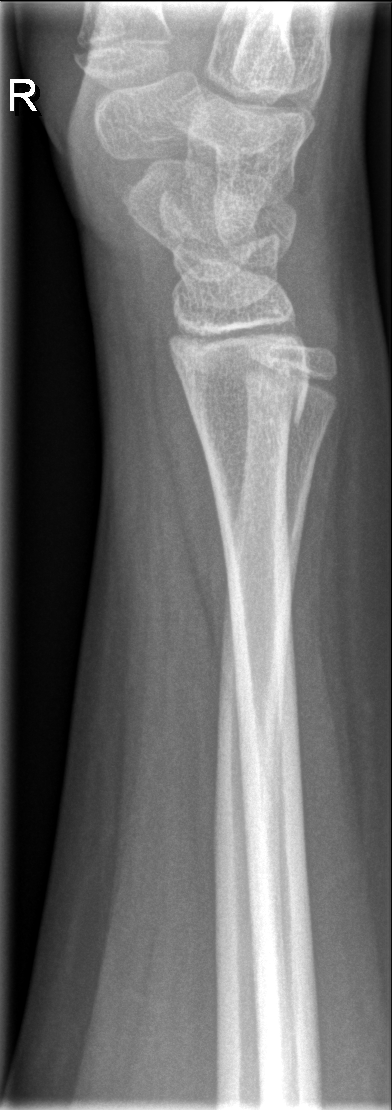 Rt plain radiograph of the wrist | lateral | pediatric patient (male, age 12.1) | index exam
{"_coords": "boxes as x1,y1,x2,y2 (top-left / bottom-right, pixel units)", "ao": "23r-M/3.1", "fracture": "(179, 365, 313, 432)"}